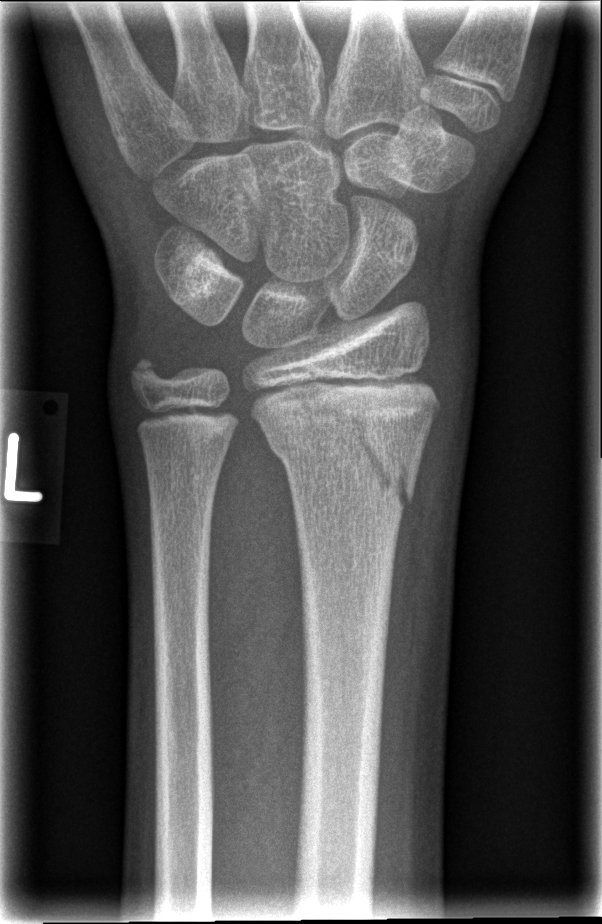

Left wrist X-ray | AP view | 12.2-year-old boy | presentation radiograph | Siemens
(boxes as x1,y1,x2,y2 (top-left / bottom-right, pixel units))
AO/OTA = 23r-M/3.1; 23u-E/7
Fracture = bbox(250, 383, 442, 520); bbox(120, 349, 175, 401)